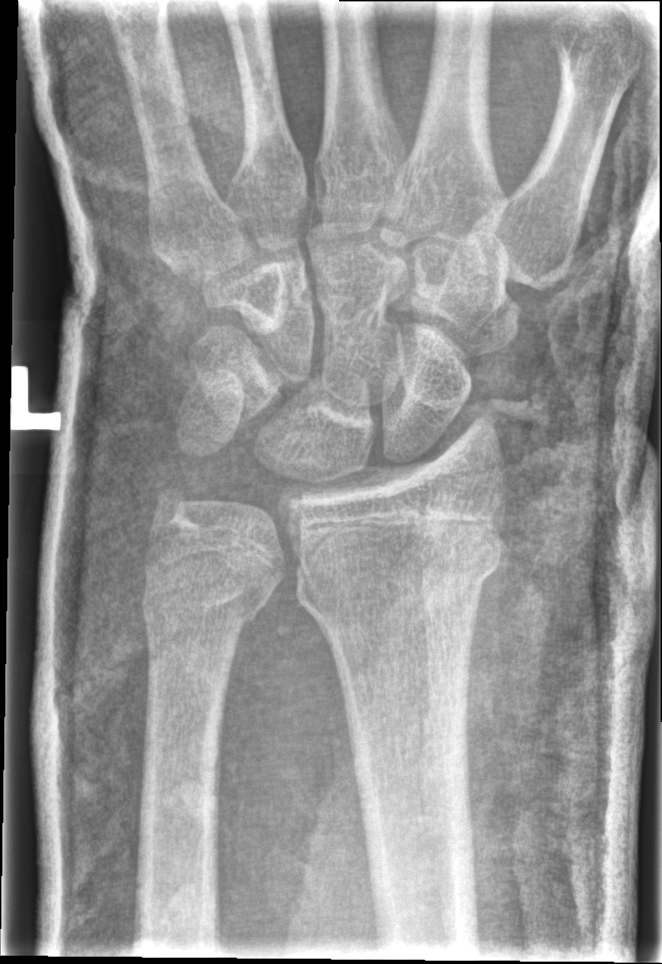 Lt wrist plain film, frontal projection, age 15.5 y, male.
fracture: <290,528>-<503,624>; <139,574>-<270,632>
ao: 23-M/2.1